R wrist radiograph | lat

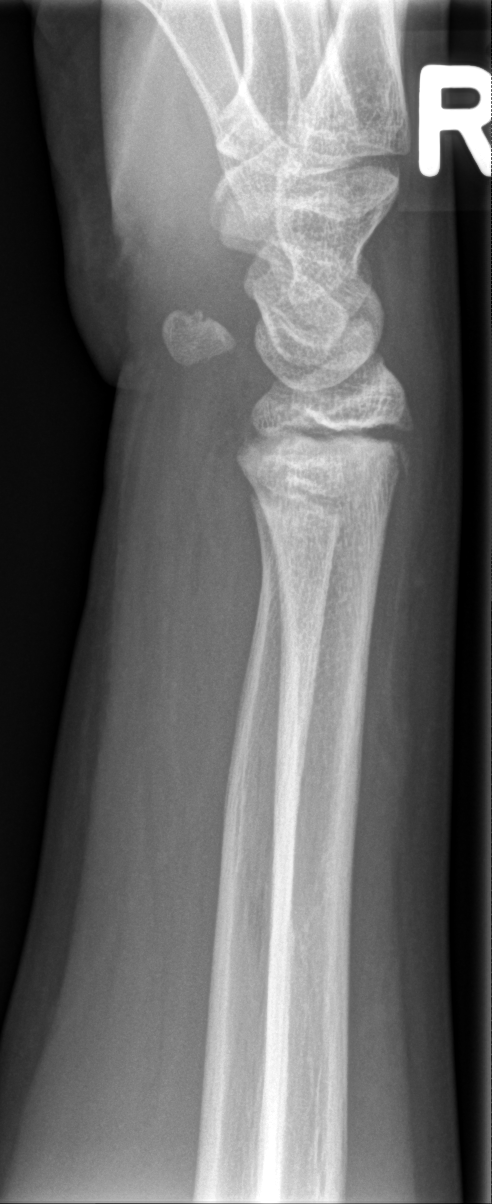
(bounding boxes in image-pixel xyxy)
pronator quadratus fat-pad sign: 1 @ <169,420>-<269,856>
Fx: 1 @ <231,401>-<421,483>